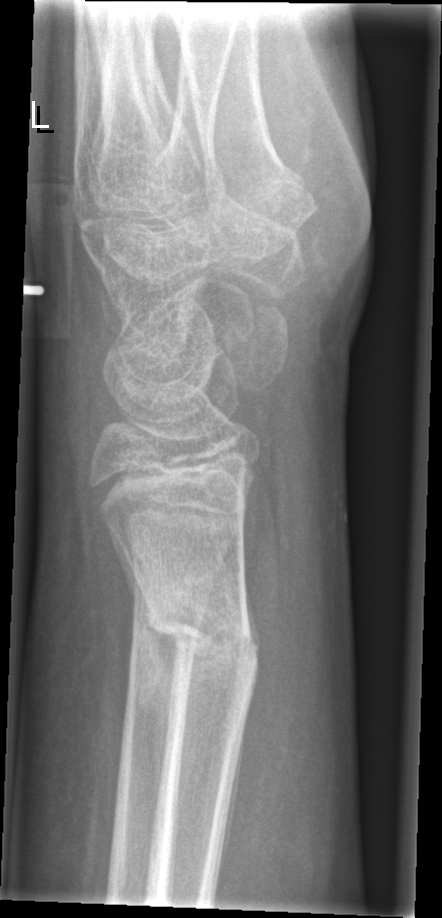

Left wrist XR · lateral view · 14.1-year-old male —
Findings: (coordinates are [x1, y1, x2, y2] in image pixels) Osteopenia. Fracture: <135,586>-<265,695>. Periosteal new bone identified at <109,523>-<180,831>, <244,570>-<260,664>.